PA view, R wrist XR:

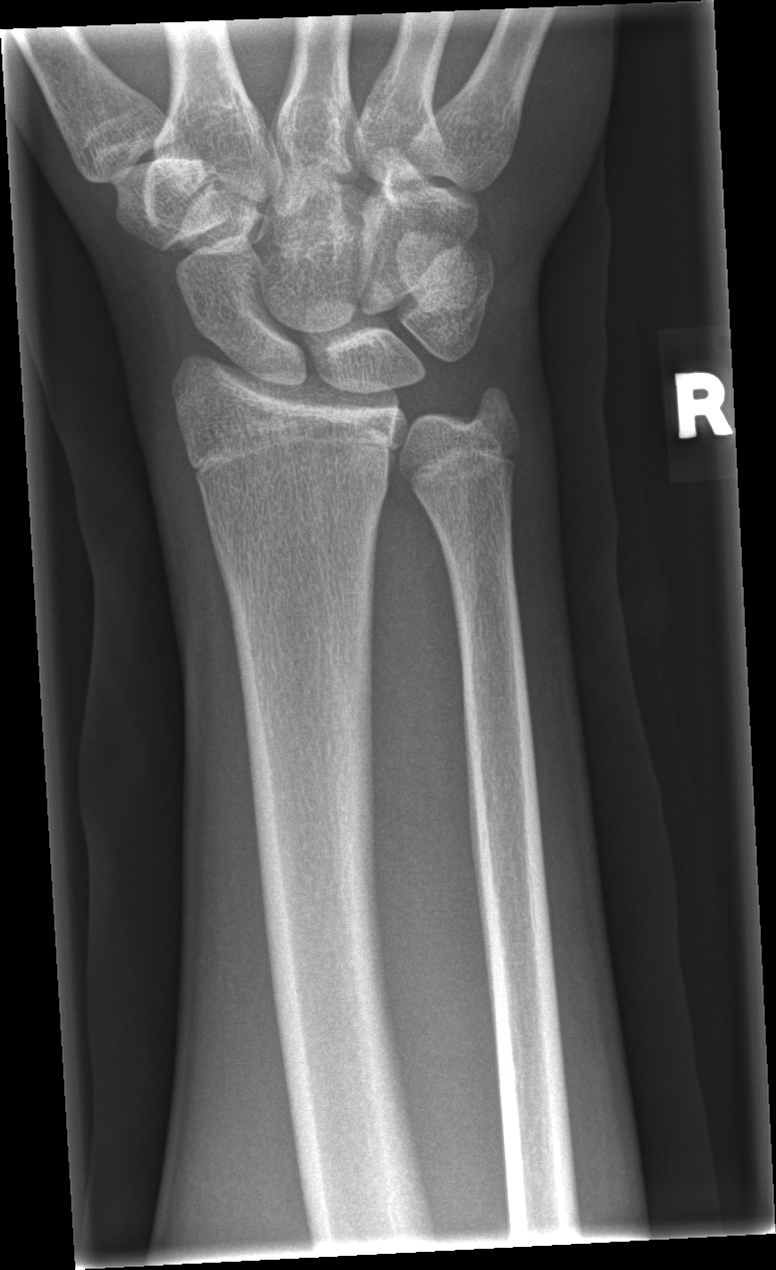
- Fracture: none labeled.